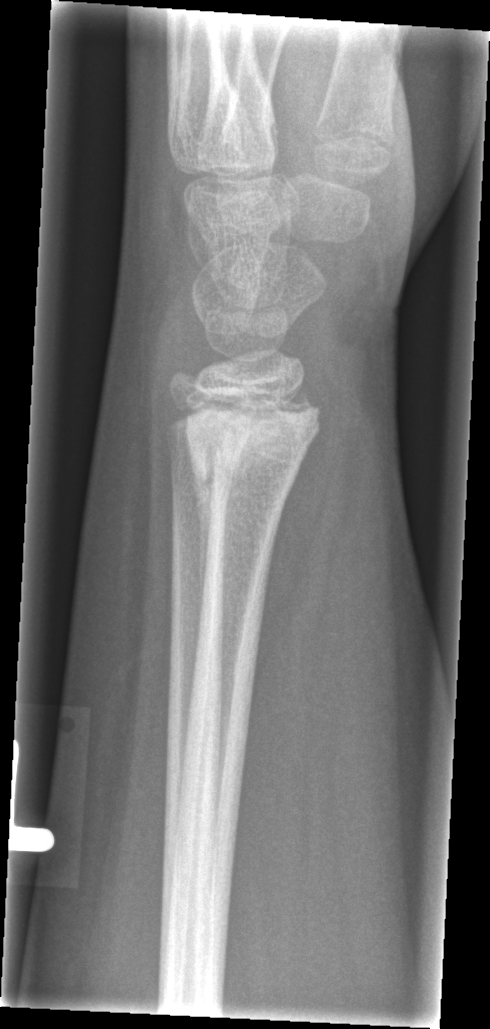

Left wrist radiograph, lat, 9.8-year-old boy:
ao: 23r-E/2.1
periostealreaction: [187, 433, 216, 611]
fracture: [181, 384, 325, 498]